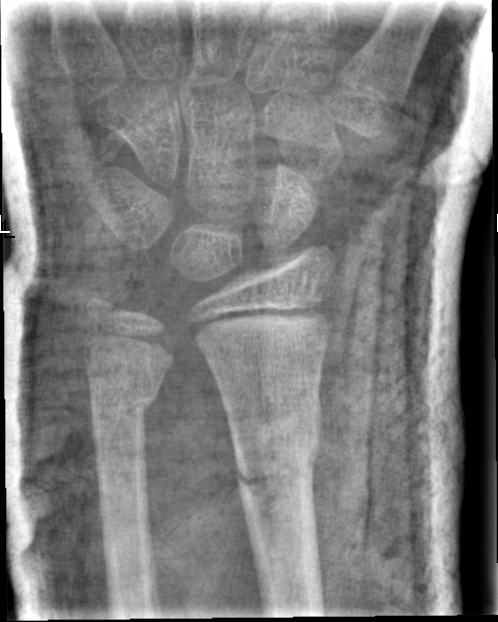
PA/AP · left wrist XR · 8.9y F · follow-up study · cast in situ · image width 71.7 mm —
(boxes as x1,y1,x2,y2 (top-left / bottom-right, pixel units))
Q: Locate any fractures.
A: Two Fx at (227, 399, 325, 500); (89, 388, 161, 434)
Q: What is the AO/OTA classification?
A: AO code 23r-M/3.1; 23u-M/2.1